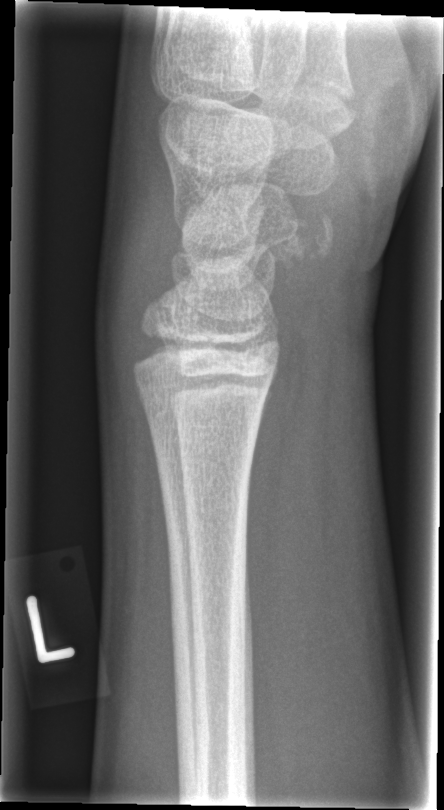 Left wrist plain radiograph of the wrist | lat projection | age 11 y, boy | image size 444x810.
Q: Fracture present?
A: No fracture annotation